Lateral projection, left wrist X-ray, 10.3y M. 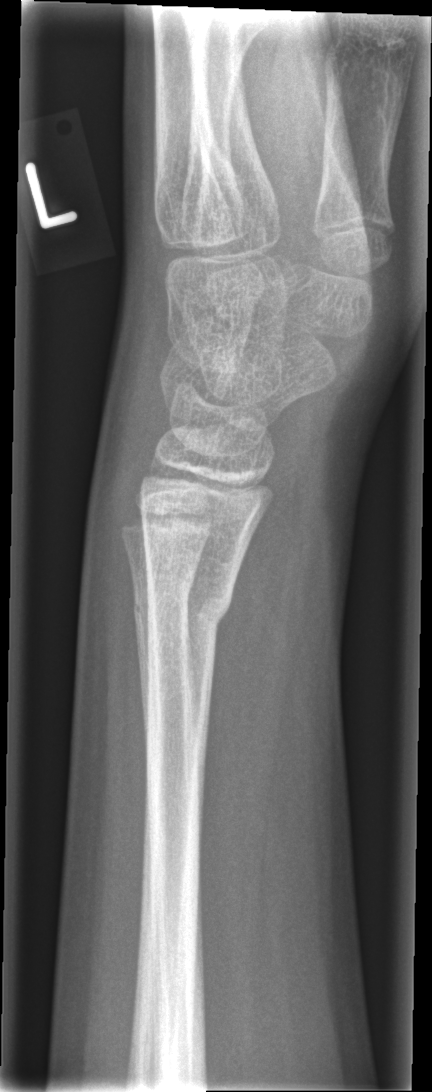
One pronator sign at (199, 477, 301, 815). AO/OTA classification: 23-M/2.1. Fracture identified at (143, 568, 237, 651) (132, 578, 195, 631).